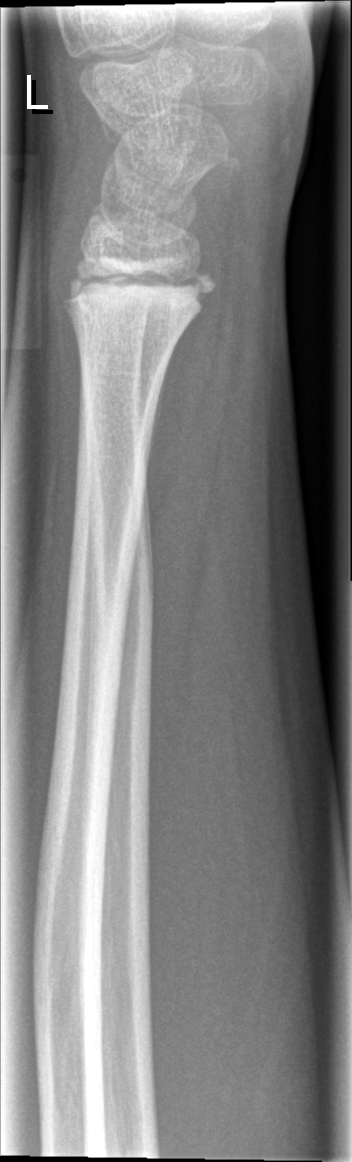 Lateral; L wrist XR —
ao: 23r-E/2.1; 23u-E/7
osteopenia: present
fracture: (left=59, top=259, right=219, bottom=328)